Rt wrist radiograph; pediatric patient (girl, age 5.4); acquired on Siemens. 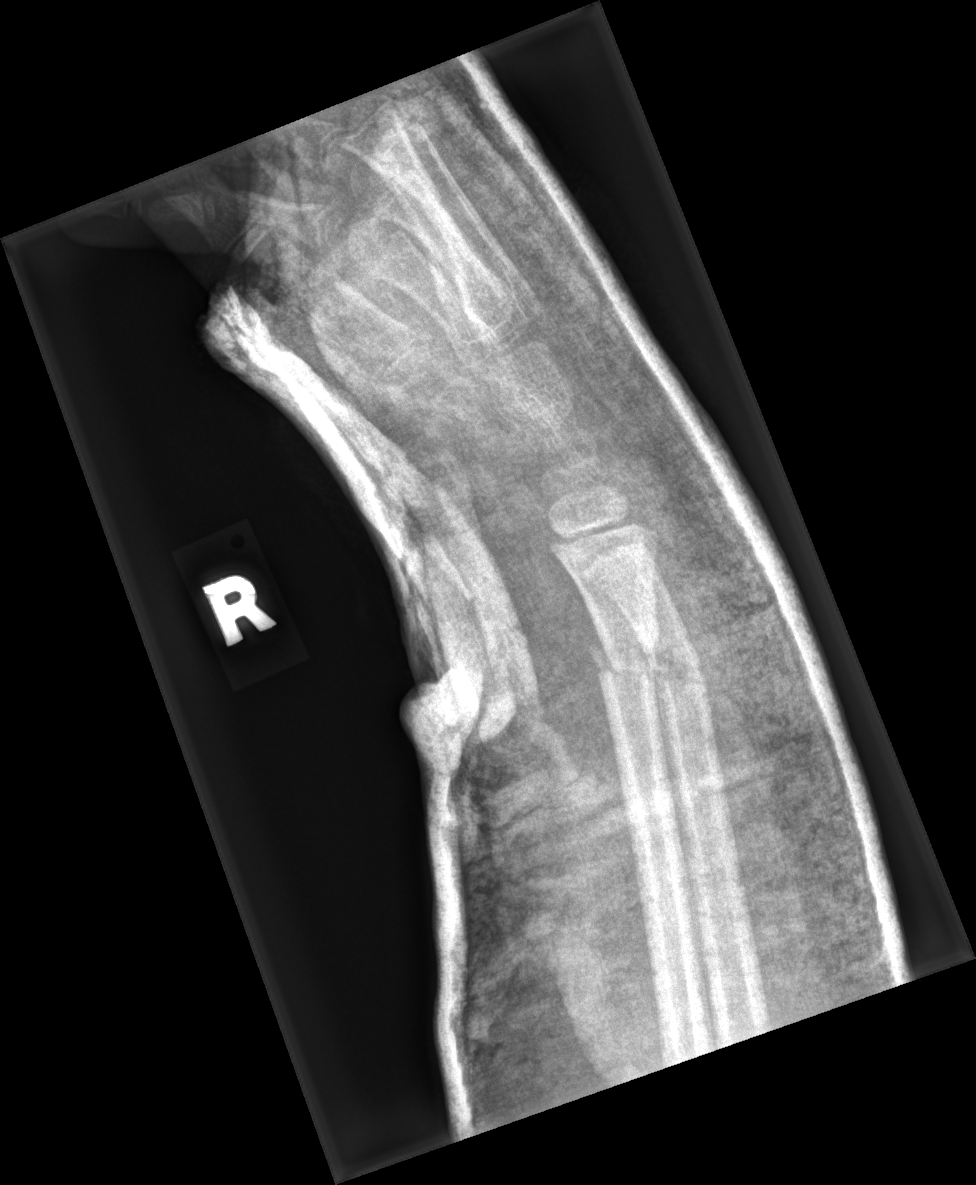 FINDINGS: Fracture classified AO/OTA 23-M/3.1. Fracture identified at 585 636 660 692 | 644 641 709 692.